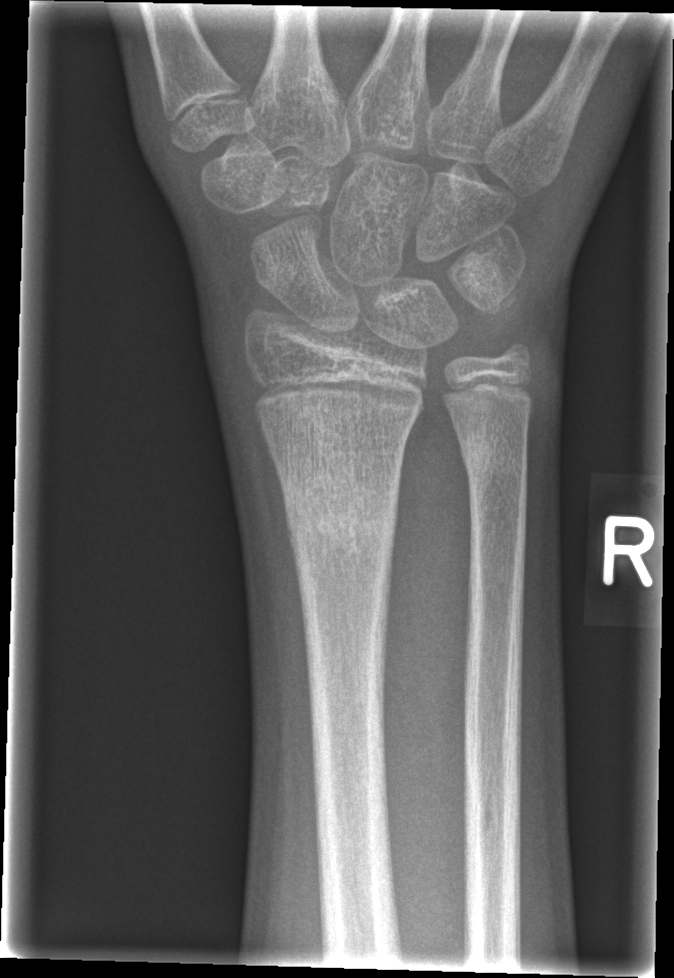

AP projection | right wrist pediatric wrist radiograph | 12-year-old male.
{
  "osteopenia": "present",
  "fracture": "2 @ (281, 480, 399, 563), (457, 424, 534, 497)",
  "ao": "23-M/2.1"
}